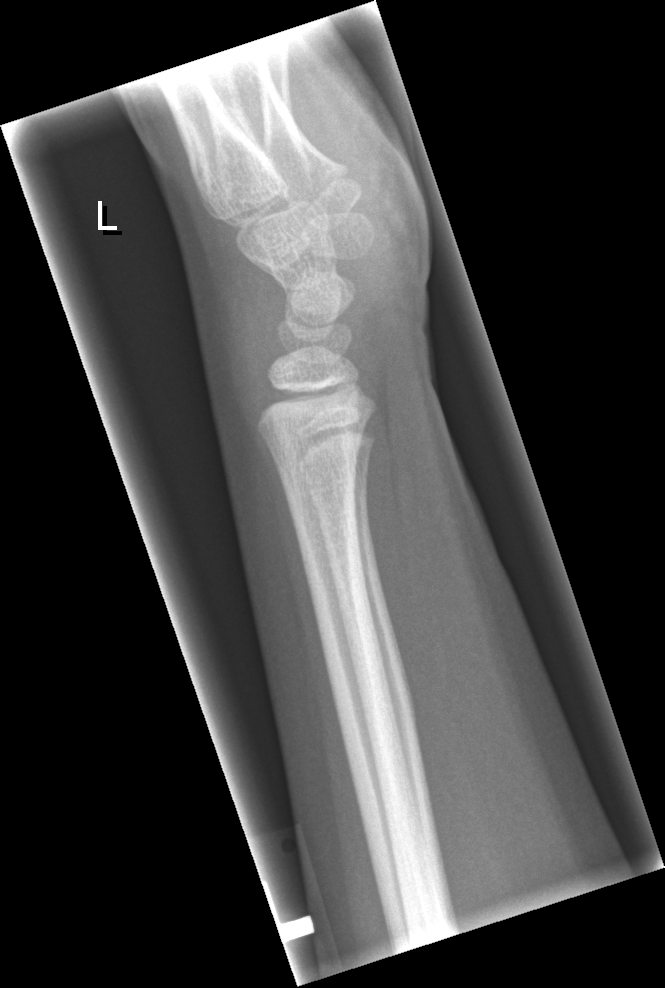 L wrist X-ray; lateral; index exam.
FINDINGS: No fracture bounding box.